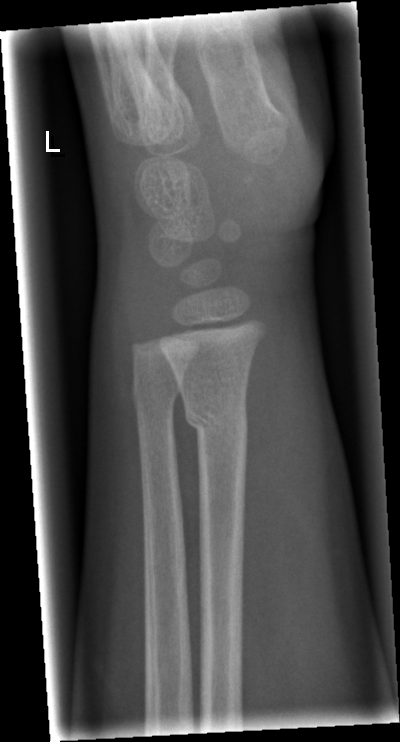 Obl view, Lt wrist radiograph, 400x742 —
FINDINGS: (pixel coordinates, top-left origin, xyxy) Fx identified at [x1=179, y1=393, x2=251, y2=446], [x1=128, y1=371, x2=181, y2=421]. AO code 23-M/2.1.